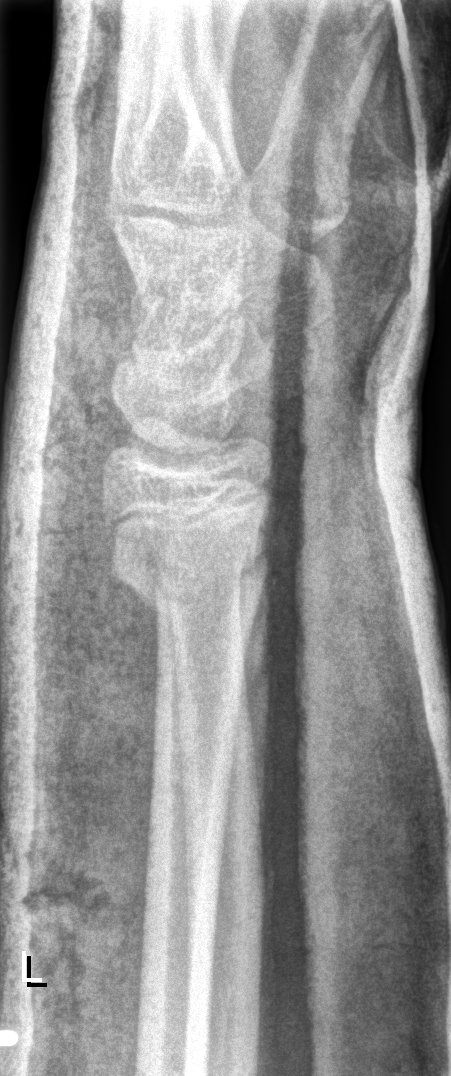 Lateral view, left wrist radiograph, pediatric patient (boy, age 14.8), imaged through cast, 451 by 1076 pixels.
FINDINGS — Fracture classified AO/OTA 23r-M/3.1; 23u-E/7. One fracture at [x1=106, y1=531, x2=275, y2=637].